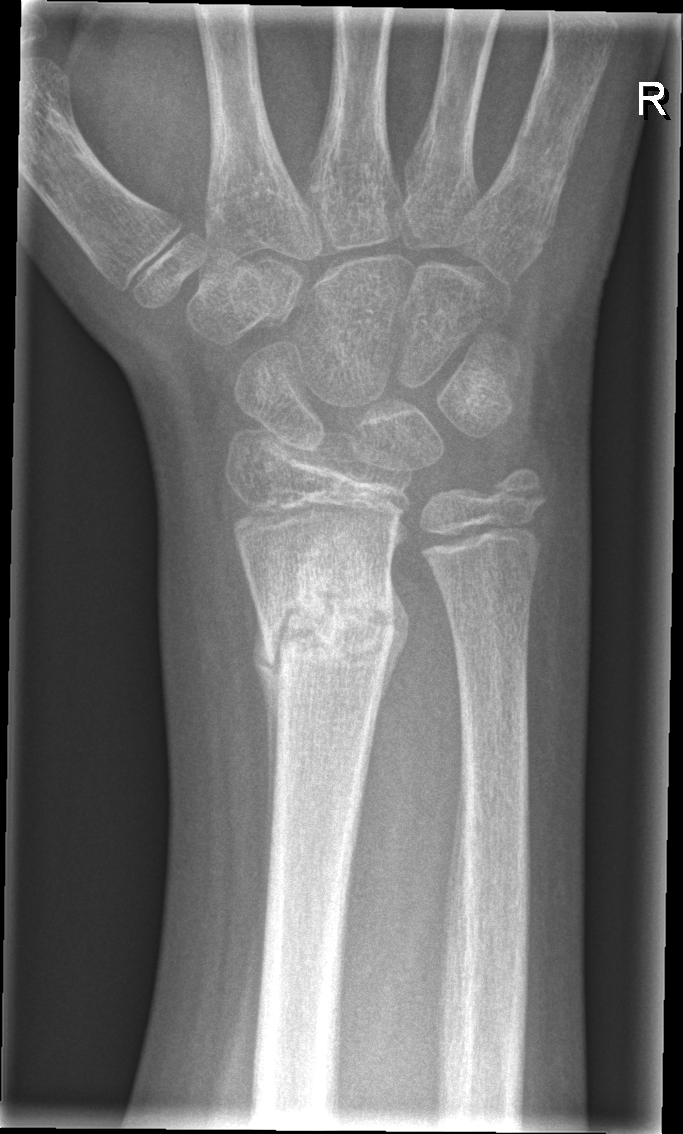 Frontal projection · Rt wrist radiograph:
Q: Is there osteopenia?
A: Reduced bone mineral density
Q: Any fracture seen?
A: Bone fracture: <247,546>-<403,687>, <484,454>-<552,521>
Q: Is there periosteal reaction?
A: Periosteal new bone identified at <252,592>-<283,962> <376,578>-<410,714>